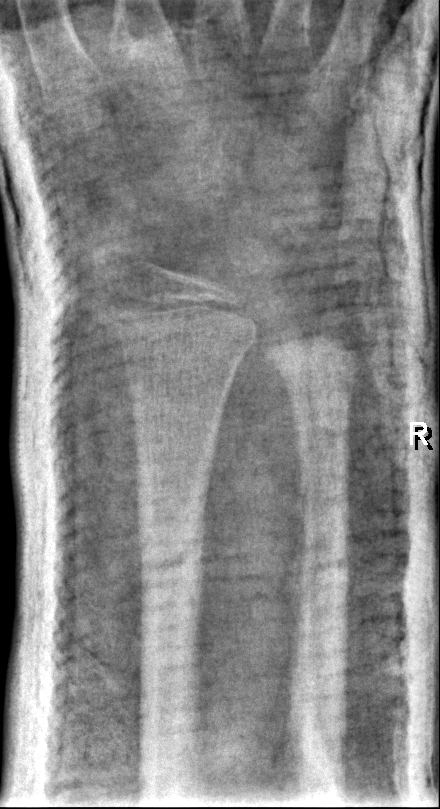
Frontal view; Rt wrist XR; age 7.6 y, boy; follow-up; in cast; image 63.4 mm wide.
bone fracture: present but not clearly seen in this view